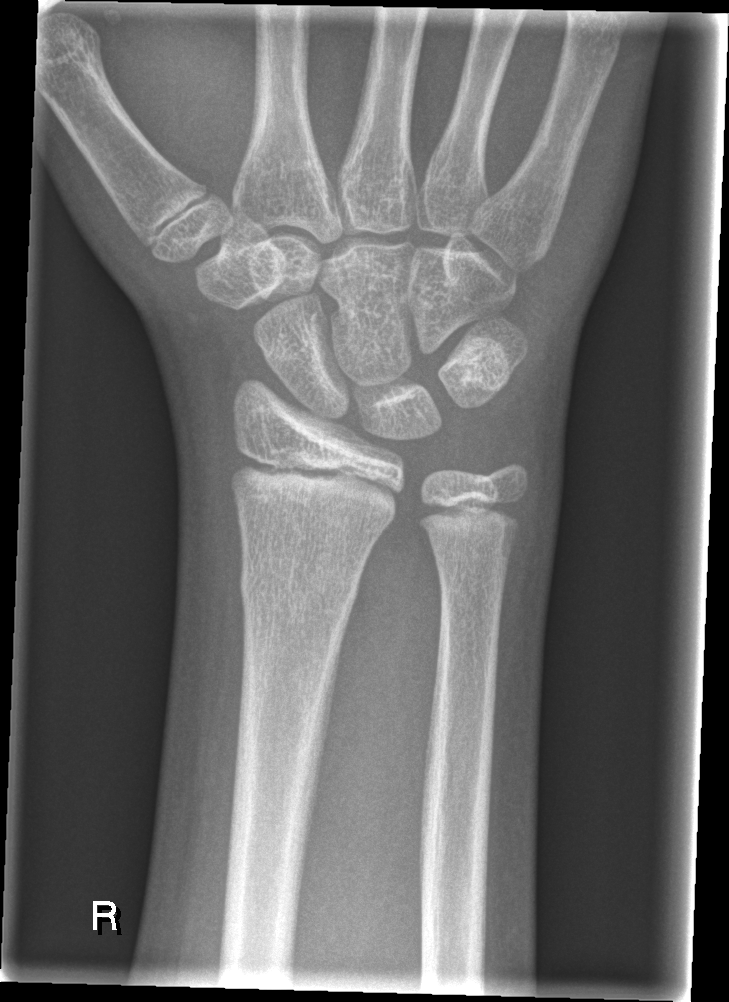

AP projection, Rt plain radiograph of the wrist, 13.2y M, index exam:
(pixel coordinates, top-left origin, xyxy)
bone fracture = (left=239, top=560, right=363, bottom=621)
AO/OTA = 23r-M/2.1